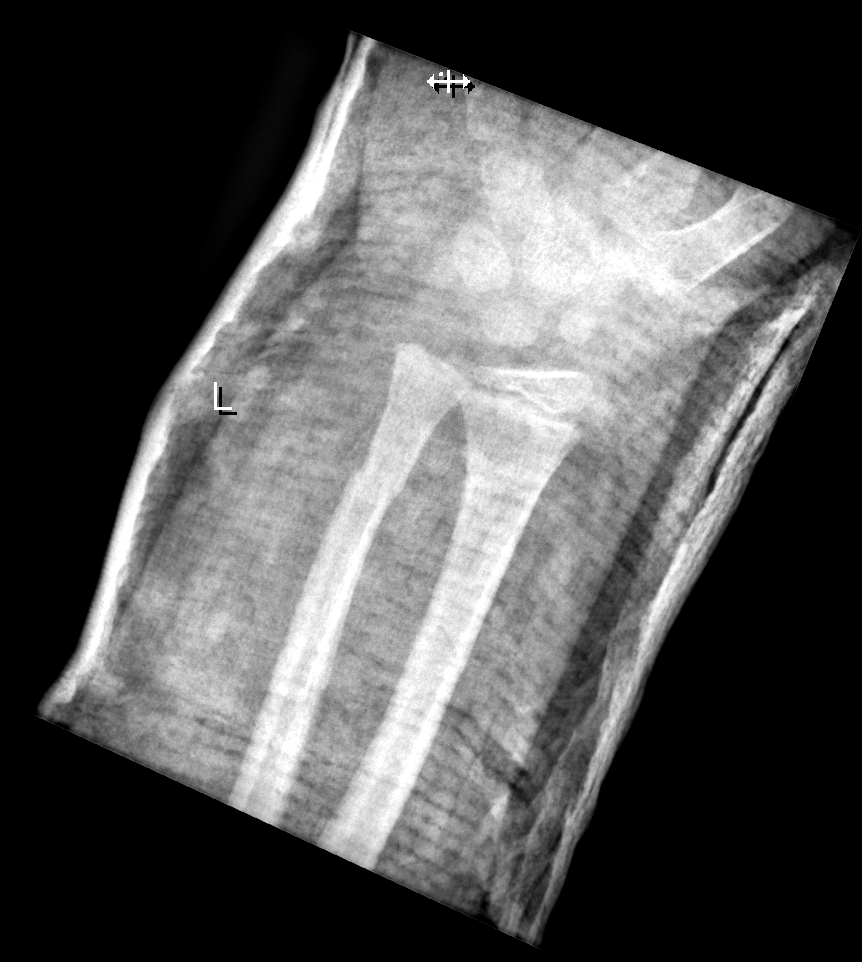
L wrist radiograph, posteroanterior projection, cast in situ, image 124.1 mm wide.
AO code 22r-D/2.1; 23u-M/2.1.
Fx identified at (left=343, top=455, right=410, bottom=510).